PA/AP projection; L wrist plain film; 608x1123.

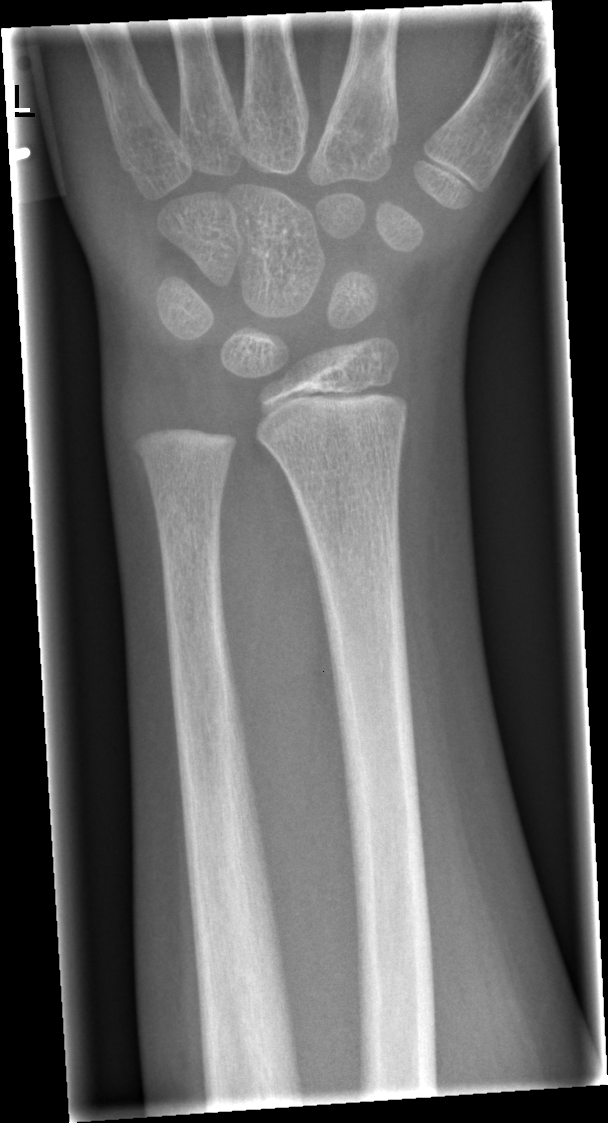 {
  "fracture": "none labeled"
}